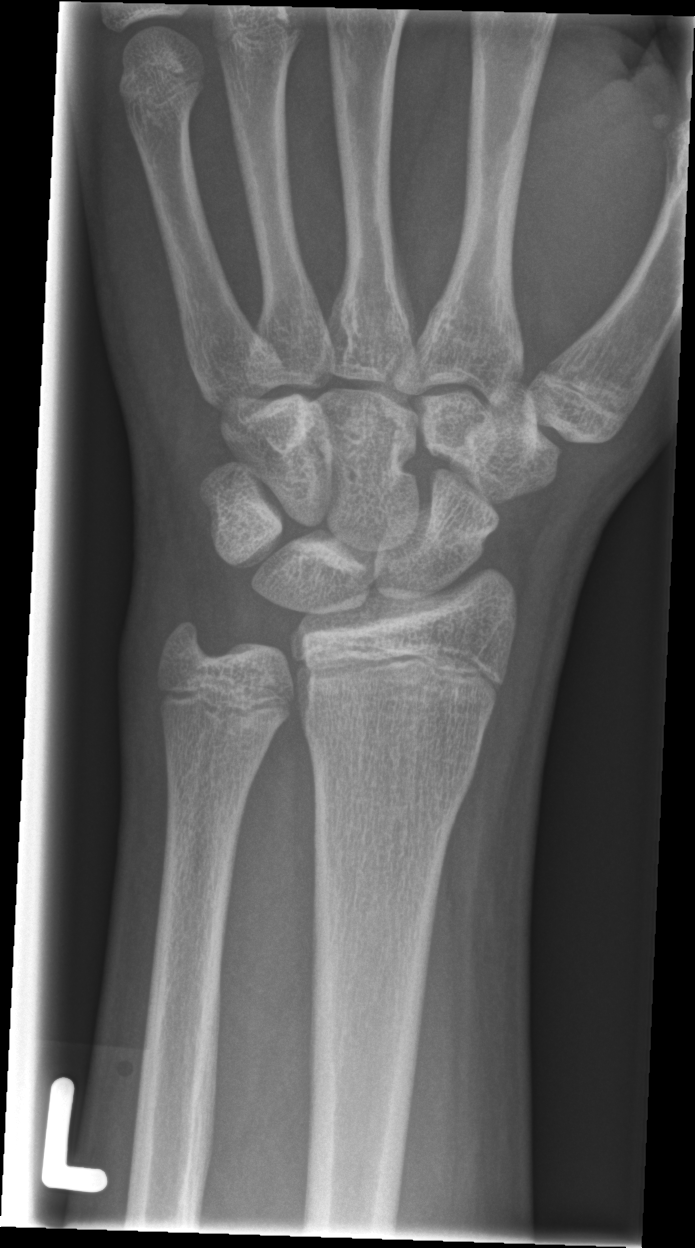

AP, left wrist XR, image size 695x1248:
No fracture annotation.